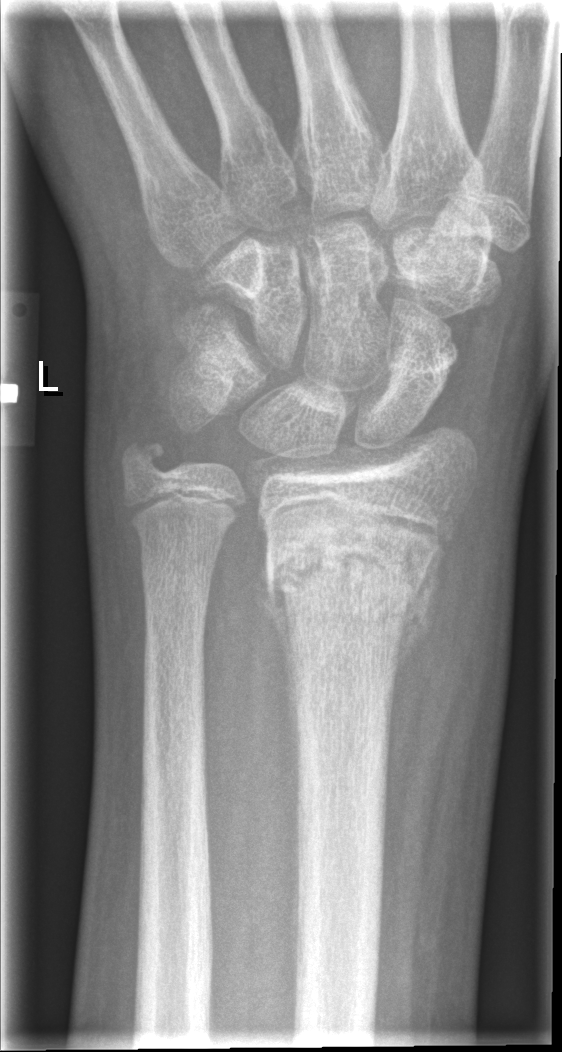
Lt wrist radiograph; PA; male, 15.1 yo; image 80.9 mm wide
Bounding boxes in image-pixel xyxy.
Fx: 256 515 442 685; 115 430 177 486.
Periosteal reaction — 388 526 451 718 | 251 533 300 774.
Fracture classified AO/OTA 23r-M/3.1; 23u-E/7.
Osteopenia.